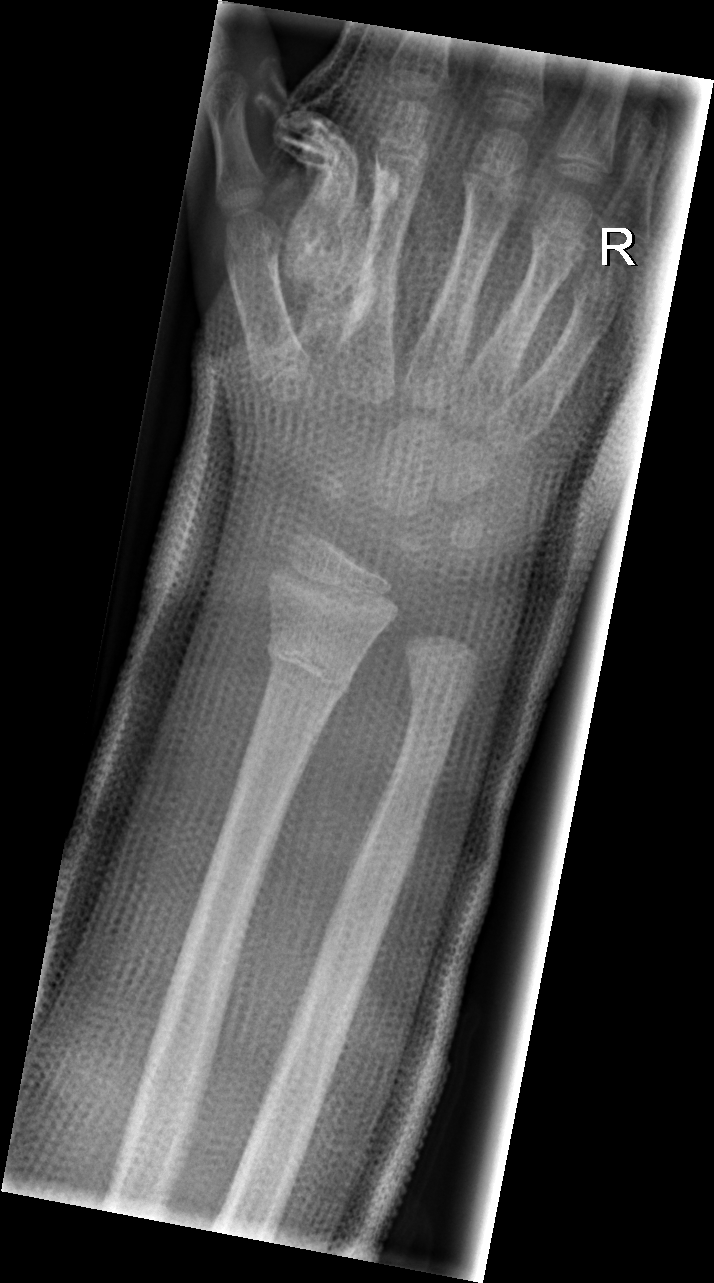

Rt wrist radiograph, frontal, girl, 3.8 yo, cast in situ
fracture: 2 @ bbox(262, 623, 361, 703) bbox(402, 668, 474, 724)